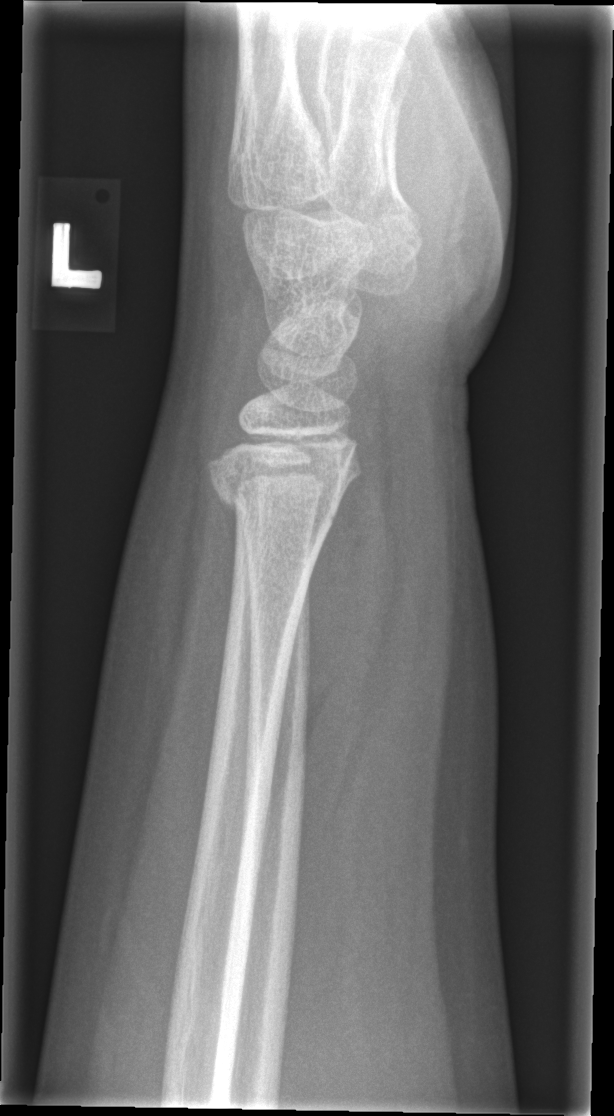
Lat projection, Lt wrist XR.
Findings: (pixel coordinates, top-left origin, xyxy) AO/OTA classification: 23r-M/3.1. One Fx at 209 471 343 545. Positive pronator fat-pad sign: 307 420 397 828.